Right wrist radiograph, AP projection, boy, 5.3 yo, presentation radiograph 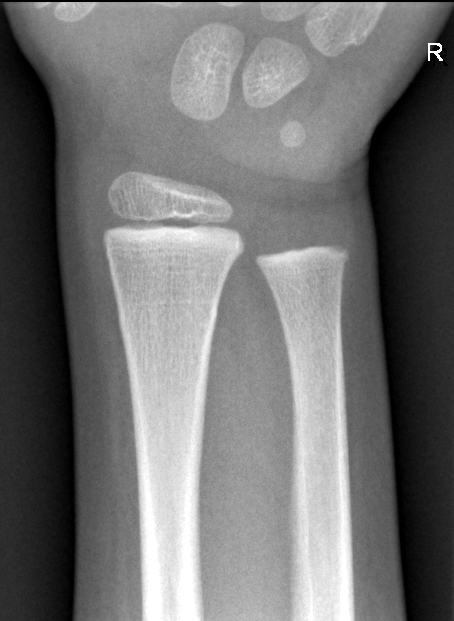 Boxes as x1,y1,x2,y2 (top-left / bottom-right, pixel units). Fracture classified AO/OTA 23r-M/2.1. One Fx at 112,297,222,339.